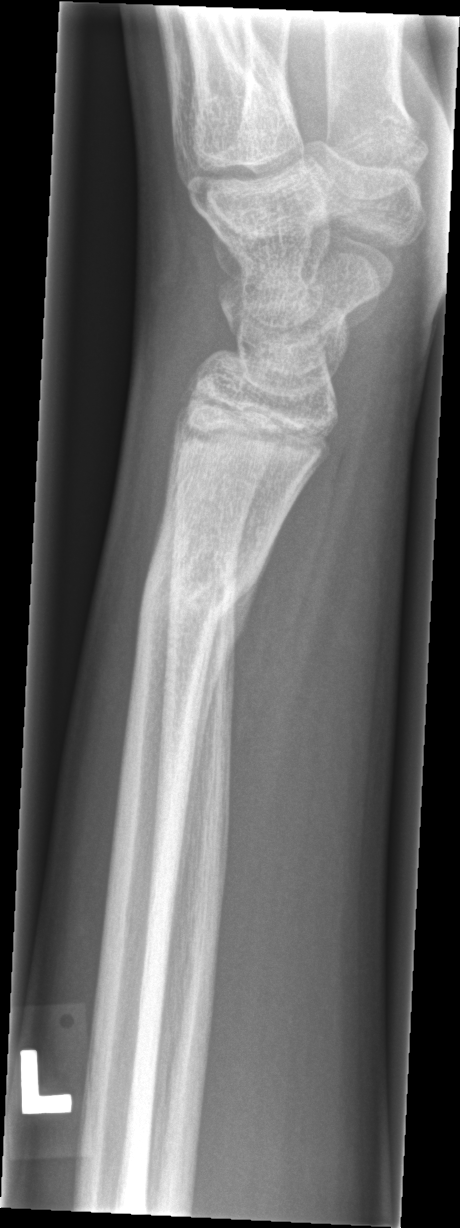

Lat projection; Lt plain radiograph of the wrist; pediatric patient (boy, age 15); follow-up —
FINDINGS: One periosteal new bone at [166, 549, 270, 960]. Osteopenic. One bone fracture at [134, 547, 263, 634].